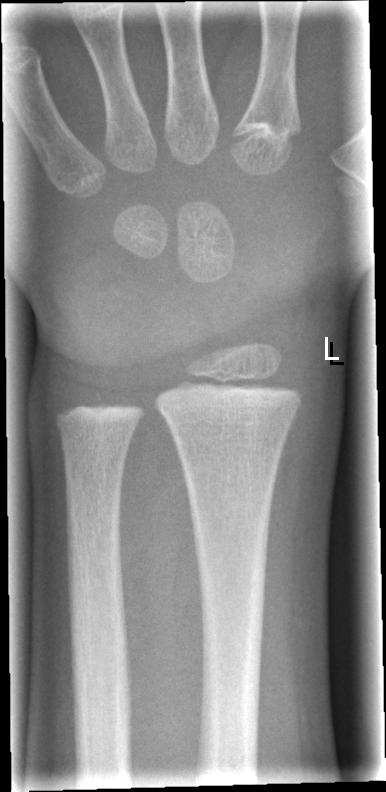 Left wrist X-ray · posteroanterior view · Siemens · image size 386x792
Findings: Fx present but not clearly seen in this view. Fracture classified AO/OTA 23r-M/2.1.